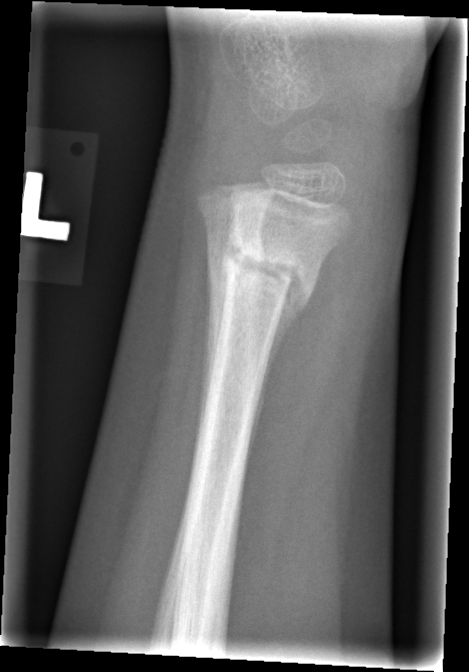
Lateral; left wrist X-ray:
Findings: Periosteal reaction — 243,259,310,489 | 216,209,237,356. Fracture present, but no bounding box because it is not clearly seen in this view.